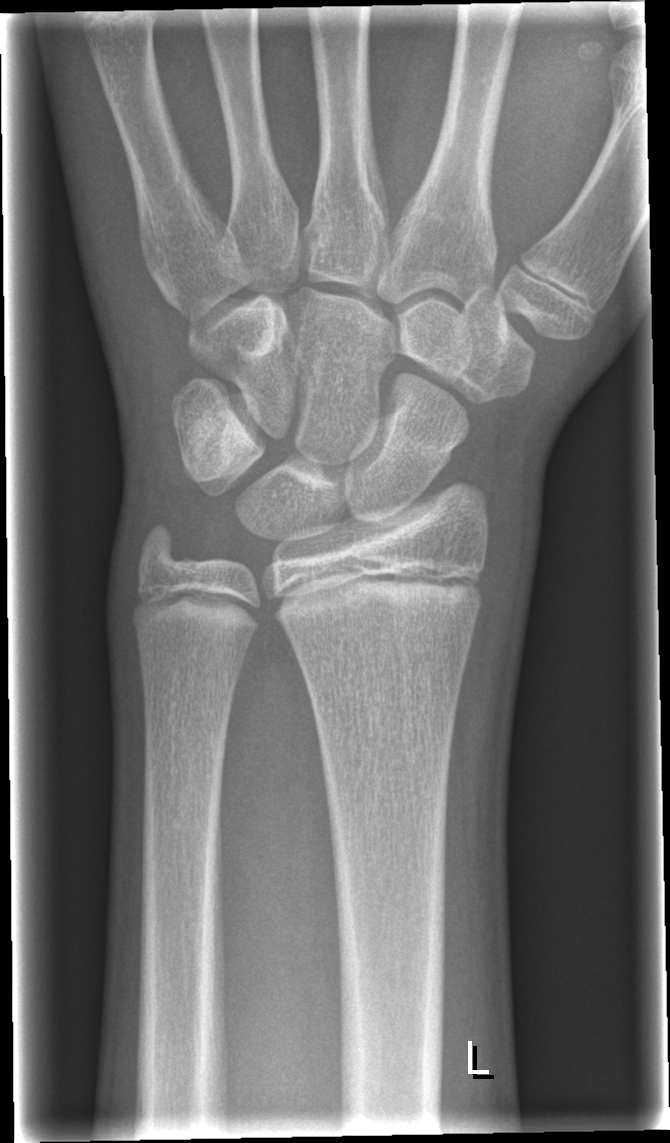

Left wrist plain film | PA/AP projection
Q: Locate any fractures.
A: Fracture: none labeled